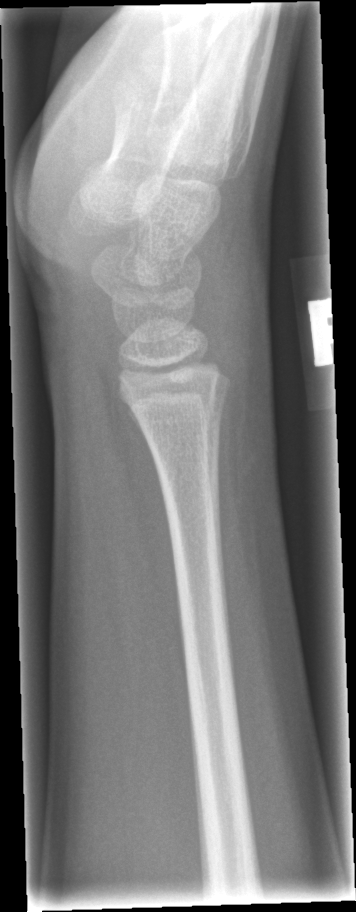

Right wrist XR, lat view, age 8.5 y, girl, initial study, 356 by 912 pixels
Q: Locate any fractures.
A: No fracture bounding box